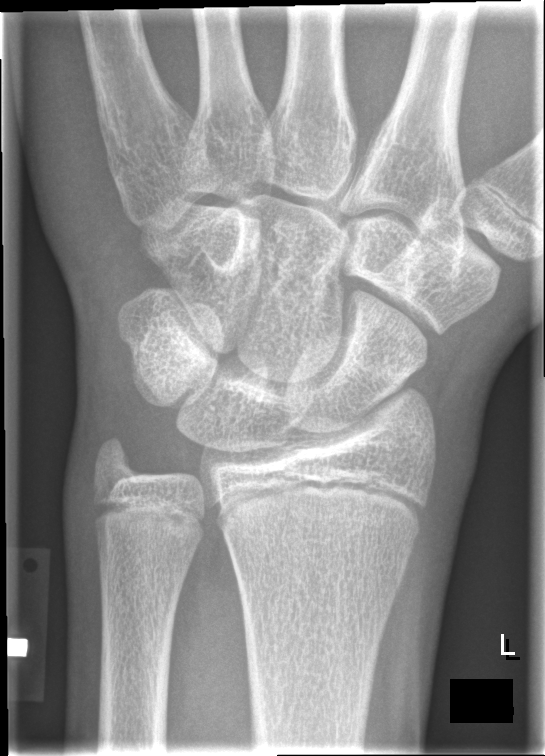

Left pediatric wrist radiograph, PA/AP view, pediatric patient (boy, age 14), 545 by 756 pixels —
Fracture: none labeled.